PA view, Rt wrist X-ray, 15.2y M.
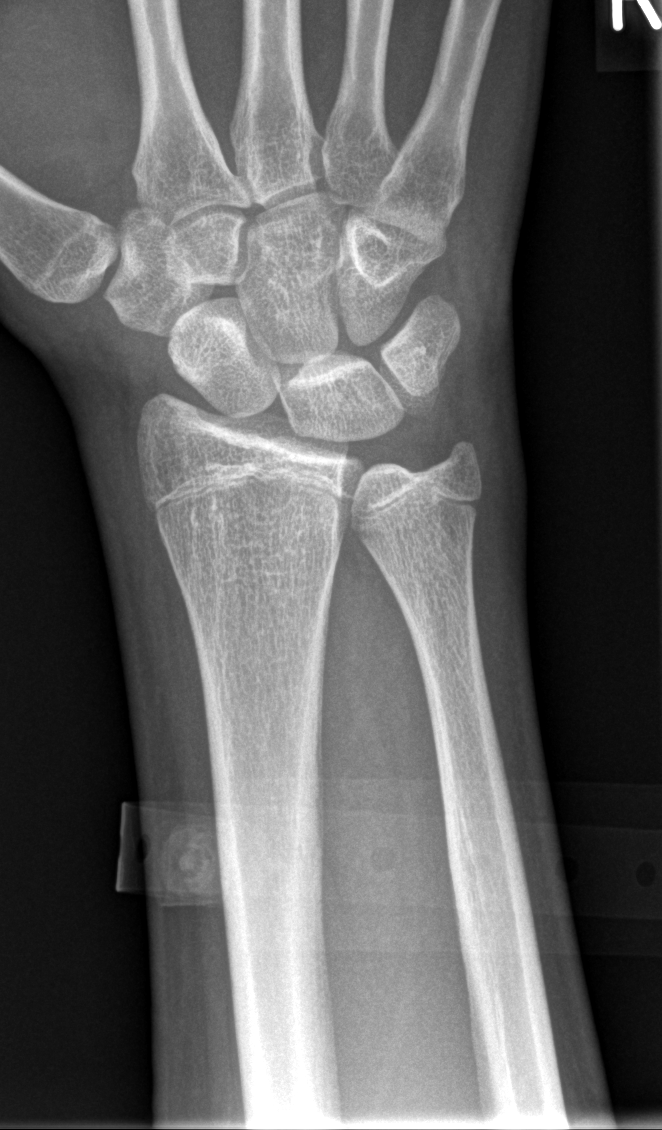 - Fracture: none labeled.